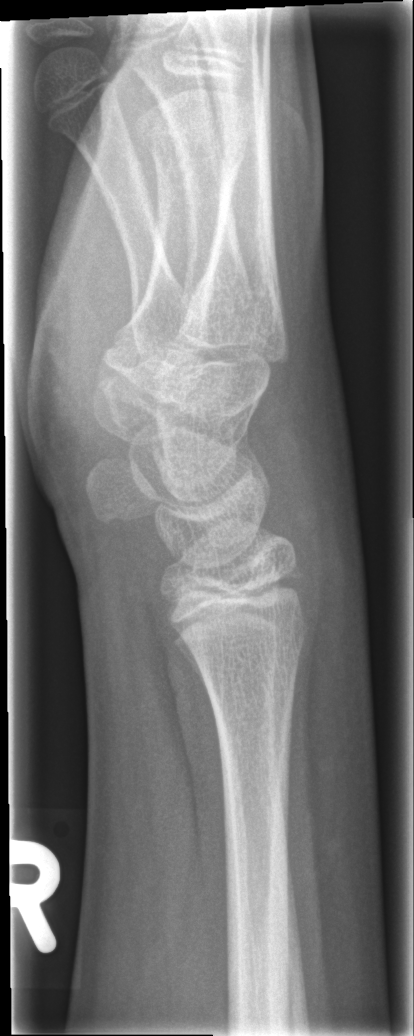

Lat | right wrist X-ray | initial study:
* No Fx annotated.